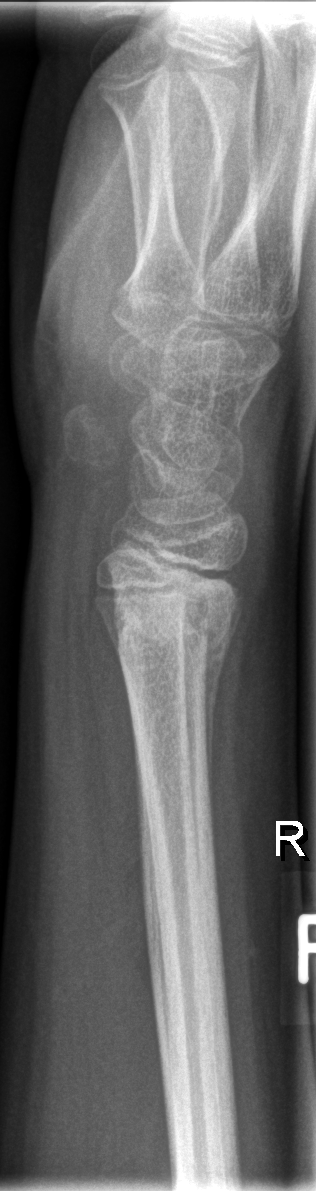 Lat projection · Rt wrist XR · age 11.6 y, boy · detector: Siemens · 316x1191.
(bounding boxes in image-pixel xyxy)
AO code = 23r-M/2.1; 23u-E/7
periosteal thickening = 1 @ 202,602,240,810
fracture = 110,570,244,677
osteopenia = present